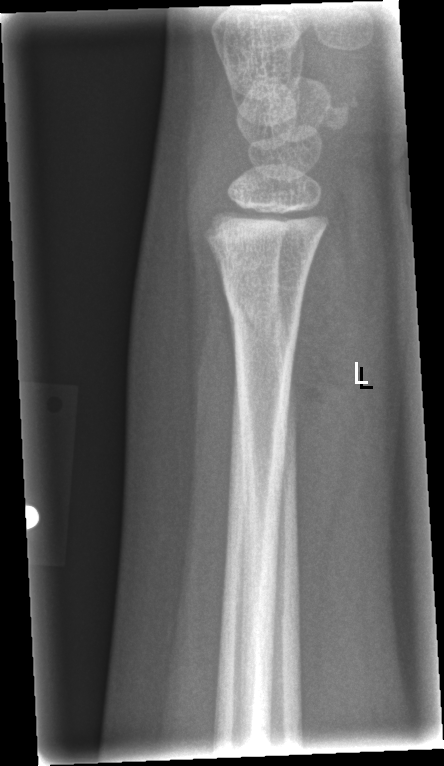
Left wrist pediatric wrist radiograph, lateral projection —
Pixel coordinates, top-left origin, xyxy. AO/OTA classification: 23r-M/2.1. Fx — <220,282>-<303,340>.